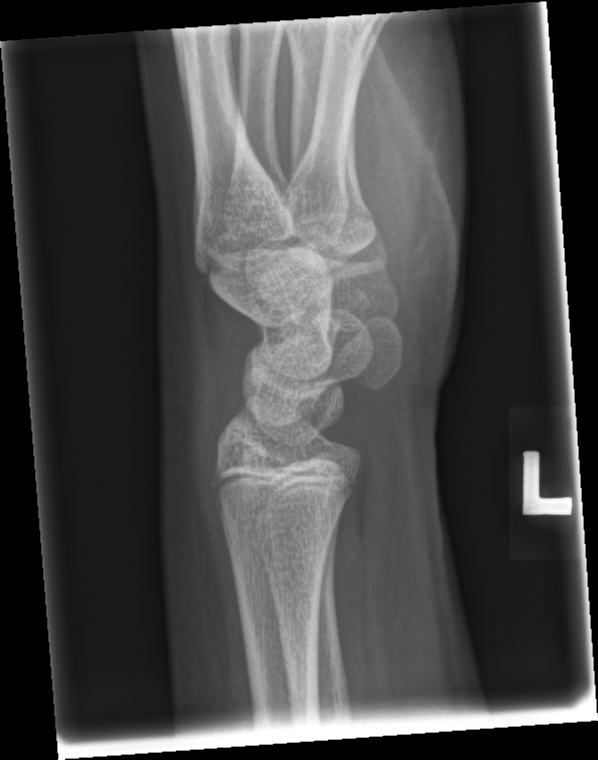

L pediatric wrist radiograph · lat view · detector: Siemens
• No fracture labeled.